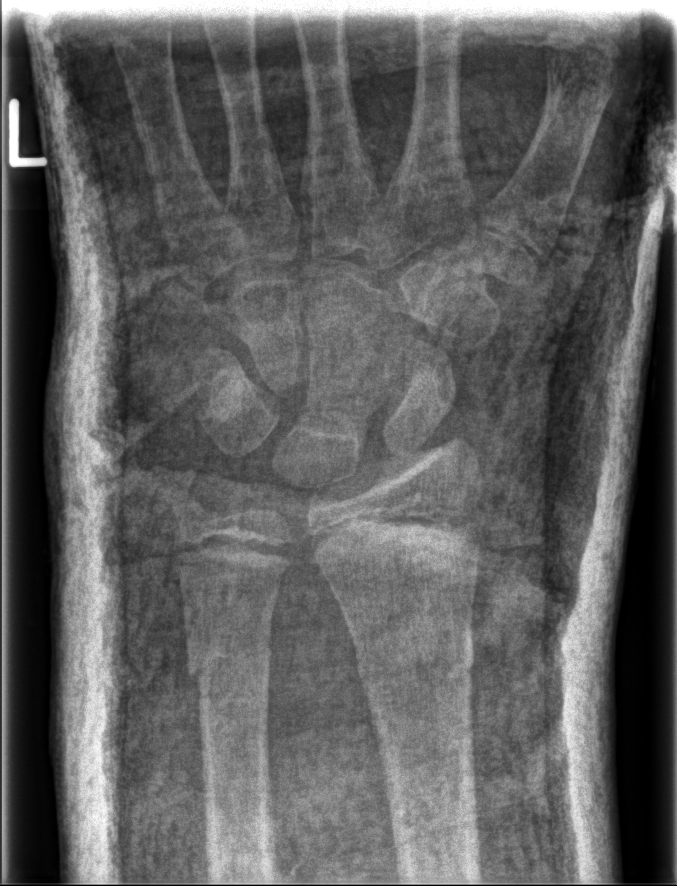
PA | Lt plain radiograph of the wrist:
* AO/OTA classification: 23-M/3.1.
* Fractures — bbox(354, 618, 479, 695) bbox(184, 635, 273, 686).